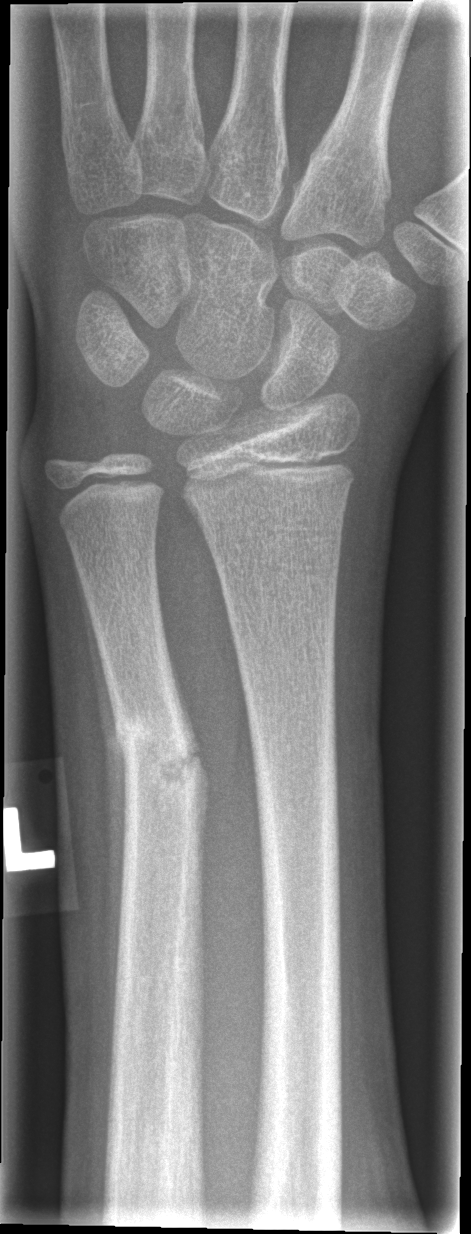
PA | L wrist XR —
Findings: (boxes as x1,y1,x2,y2 (top-left / bottom-right, pixel units)) Fx identified at [111, 712, 211, 803]. Periosteal reaction: [74, 553, 130, 1056]. AO/OTA classification: 22u-D/2.1.